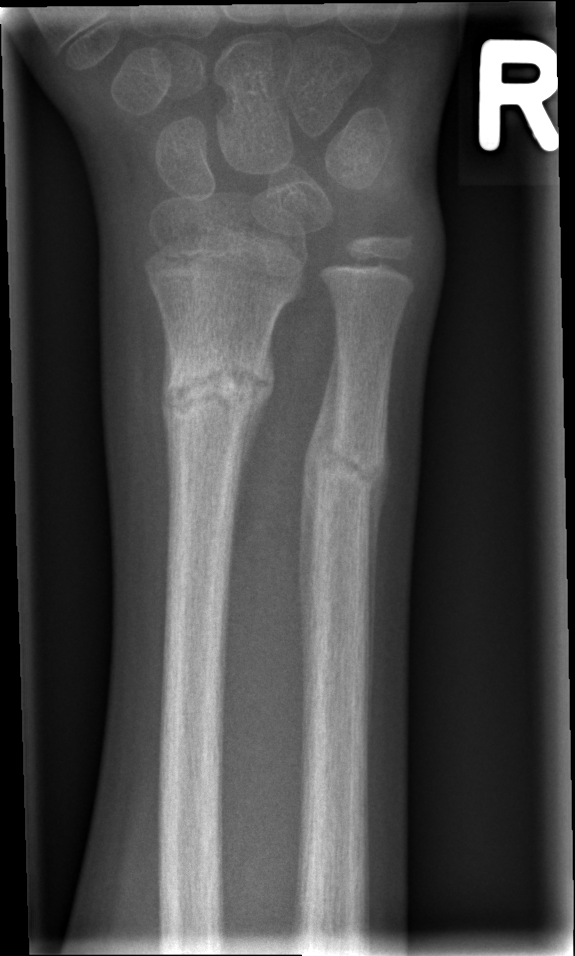
Right pediatric wrist radiograph, frontal, pediatric patient (male, age 8.3), follow-up study, image width 82.8 mm
Q: Any fracture seen?
A: Fx identified at [x1=163, y1=347, x2=271, y2=433] [x1=305, y1=433, x2=392, y2=502]
Q: Bone density?
A: Osteopenic
Q: Locate any periosteal reaction.
A: Periosteal reaction identified at [x1=297, y1=334, x2=342, y2=757], [x1=368, y1=423, x2=389, y2=731], [x1=238, y1=325, x2=276, y2=473], [x1=161, y1=330, x2=174, y2=492]